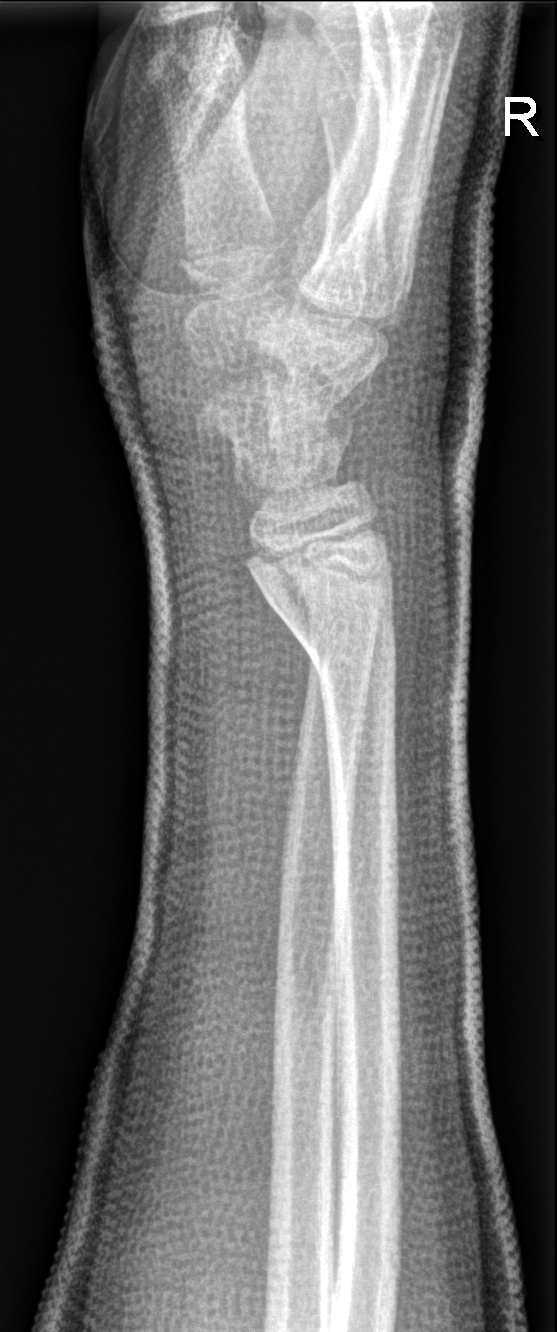 R wrist XR, lateral, male, 14.5 yo, imaged through cast, 557 by 1332 pixels.
  # boxes as x1,y1,x2,y2 (top-left / bottom-right, pixel units)
  fracture: 279,608,402,696